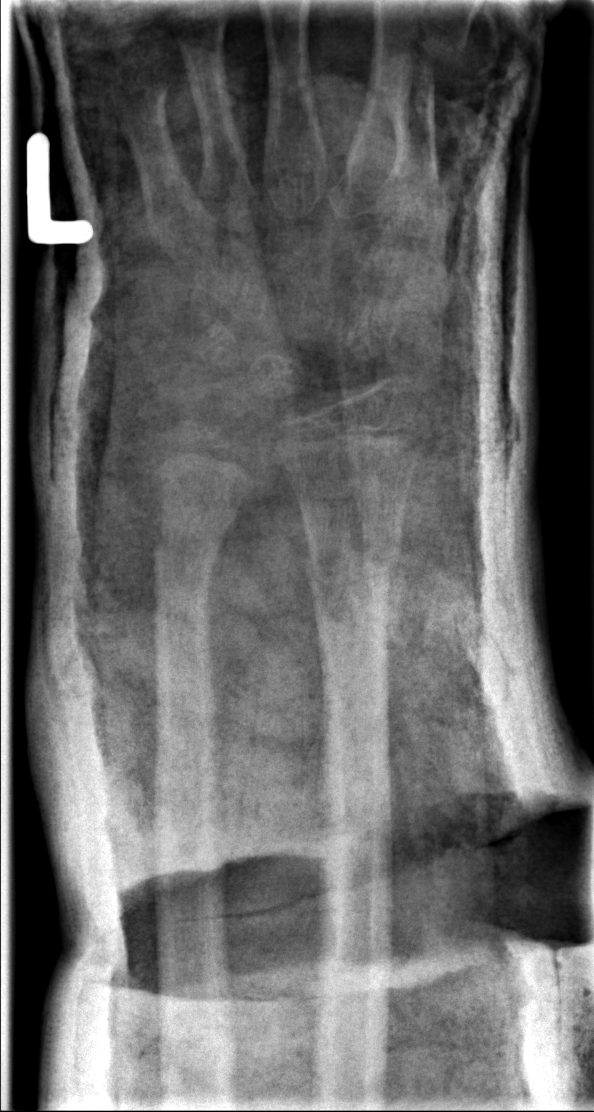
L wrist plain film; PA projection; 5.9y F; subsequent exam; cast in situ; acquired on Siemens; image width 85.5 mm.
(bounding boxes in image-pixel xyxy)
Bone fracture = bbox(292, 528, 407, 596); bbox(149, 515, 230, 582)
AO/OTA = 23-M/3.1